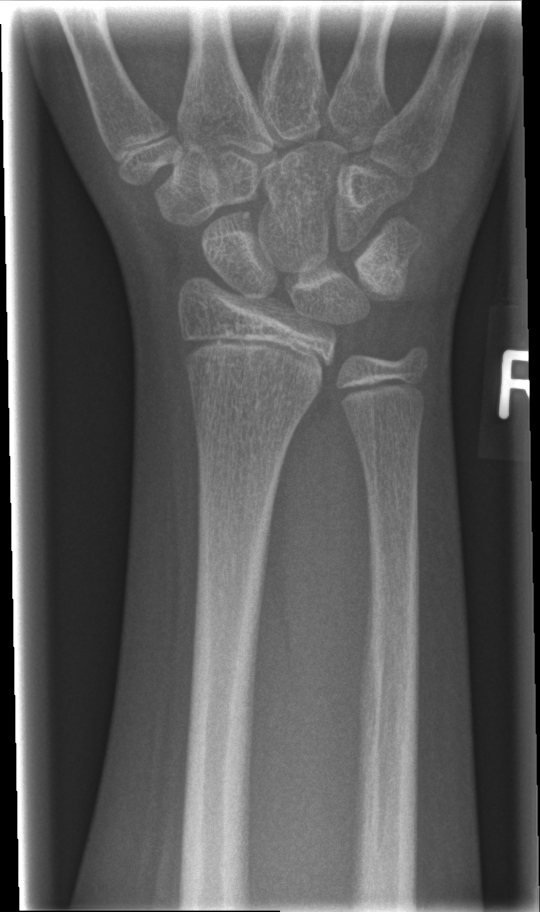
Rt wrist radiograph; posteroanterior view; presentation radiograph
No fracture annotation.